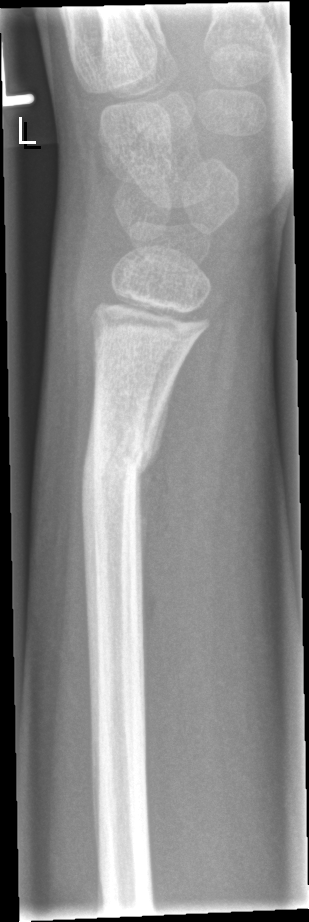
Lateral projection; L wrist plain film; boy, 8.2 yo; image 44.5 mm wide
periosteal thickening: 1 @ <131,374>-<177,667>
AO code: 23r-M/2.1
Fx: <73,433>-<155,498>